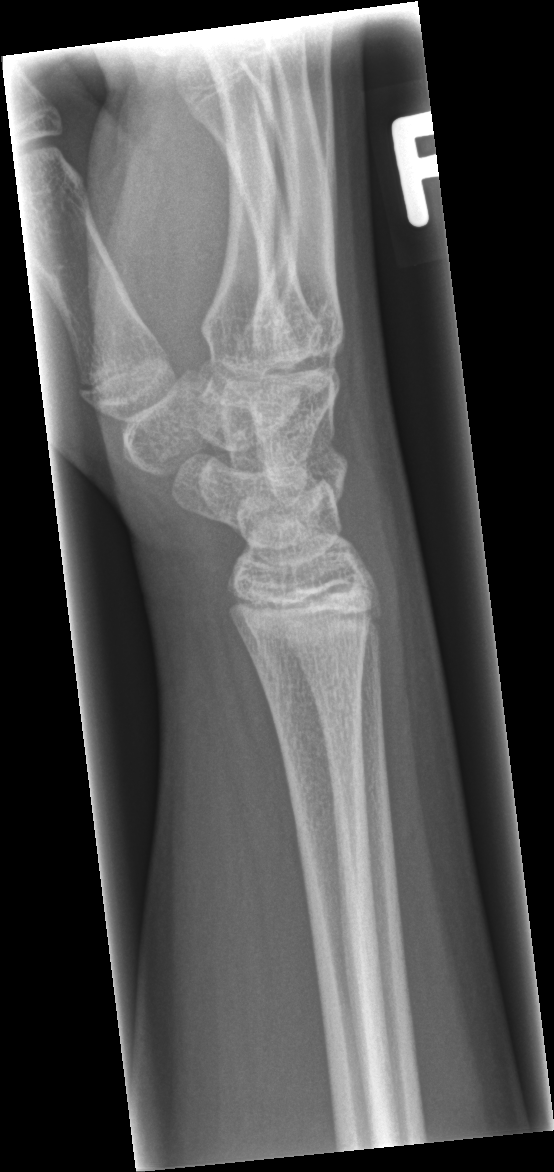
Lateral view, right wrist X-ray, 79.8 mm image width
Fx = none labeled